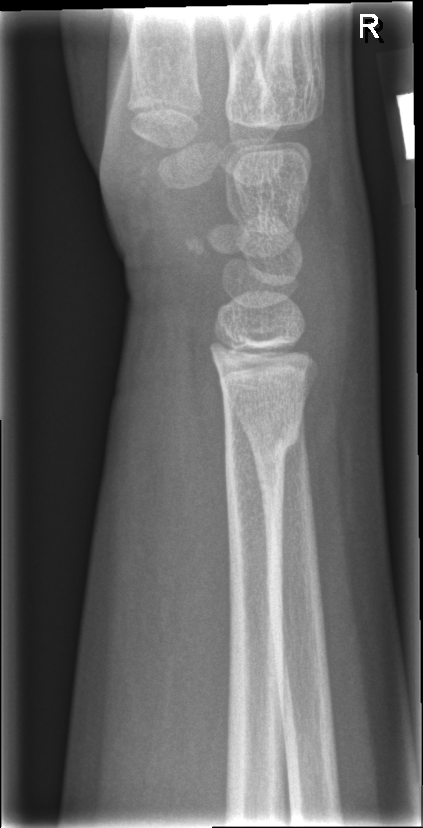
Right plain radiograph of the wrist; lat; age 7 y, female
FINDINGS — Fracture: <221,413>-<303,473>. Fracture classified AO/OTA 23r-M/2.1.